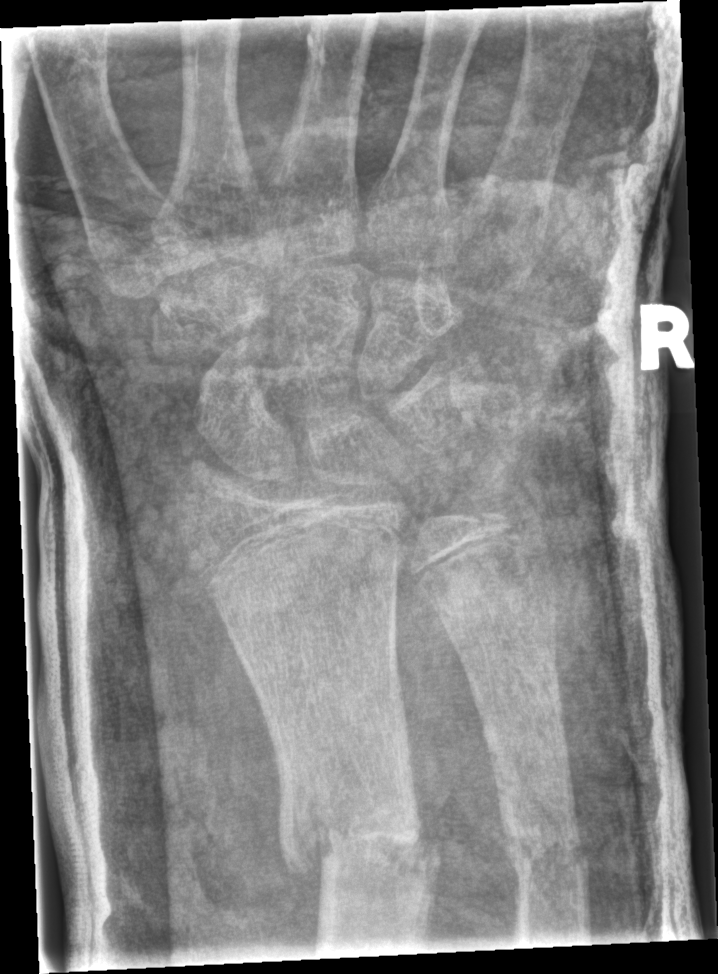
R plain radiograph of the wrist, PA/AP, imaged through cast, detector: Siemens:
- Fracture classified AO/OTA 23-M/3.1.
- Two fractures at (left=271, top=765, right=447, bottom=892) (left=499, top=815, right=592, bottom=885).